Right plain radiograph of the wrist; lat view; pediatric patient (boy, age 7.6); detector: Siemens; 98.5 mm image width —

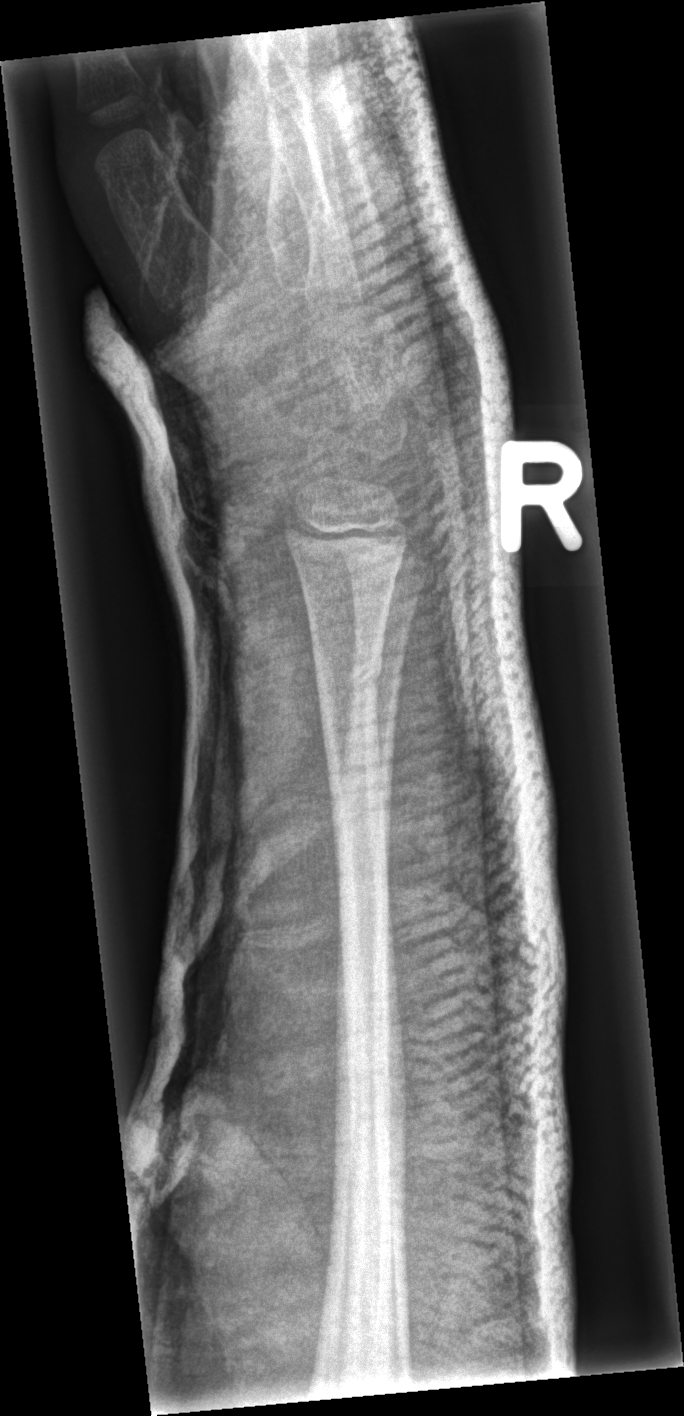
AO/OTA classification: 23r-M/3.1; 23u-M/2.1.
One bone fracture at [308, 646, 386, 712].